Lt wrist XR · lat · 404x727.
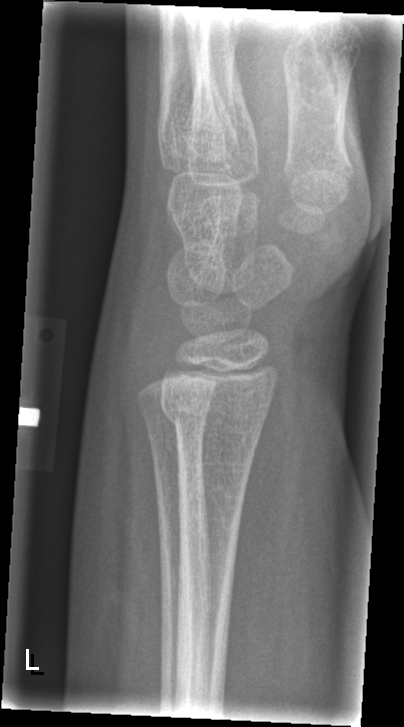 {
  "_coords": "coordinates are [x1, y1, x2, y2] in image pixels",
  "fracture": "<157,388>-<275,446>",
  "ao": "23r-M/2.1"
}